Lt wrist radiograph | frontal view | 14.6y M | imaged through cast | 101.1 mm image width
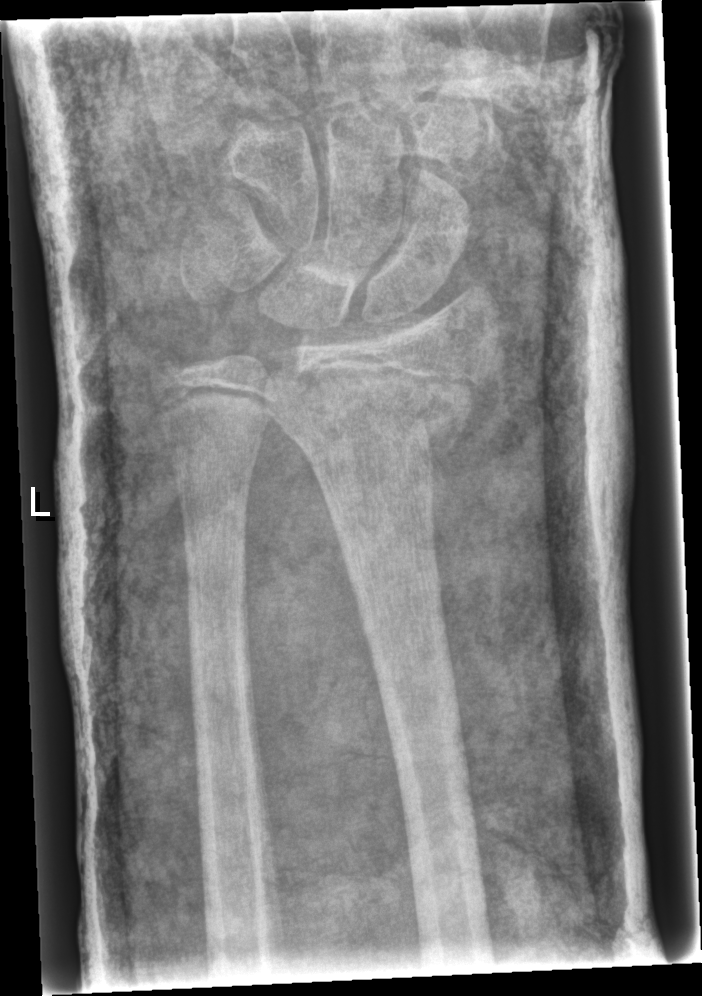

• Fracture — (265, 357, 490, 472).
• Fracture classified AO/OTA 23r-E/2.1; 23u-E/7.